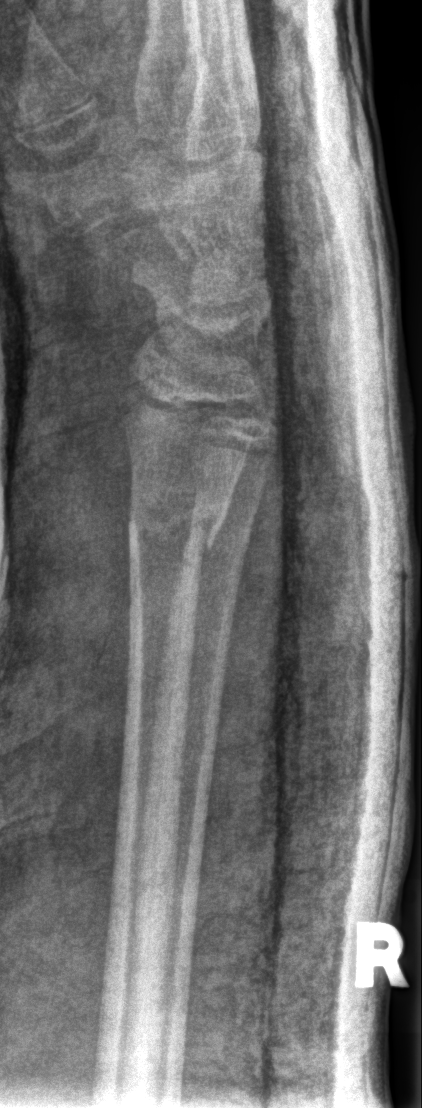

Lat projection, right wrist plain film, subsequent exam, in cast
bone fracture: [x1=128, y1=484, x2=233, y2=564]
AO code: 23r-M/3.1